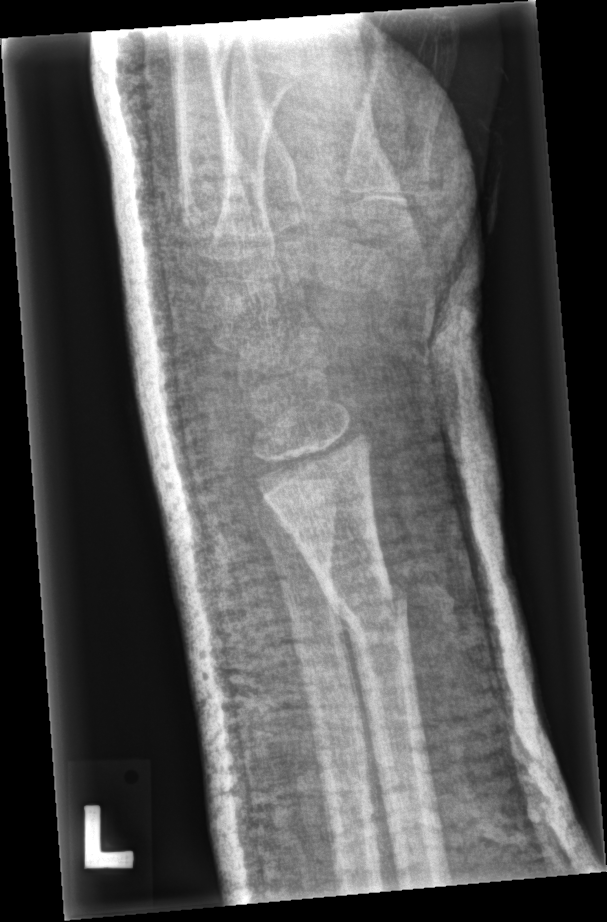 Lateral projection | left wrist plain film | follow-up | in cast | Siemens:
Bounding boxes in image-pixel xyxy. Bone fracture identified at (left=319, top=574, right=413, bottom=650). AO code 23r-M/3.1; 23u-M/2.1.